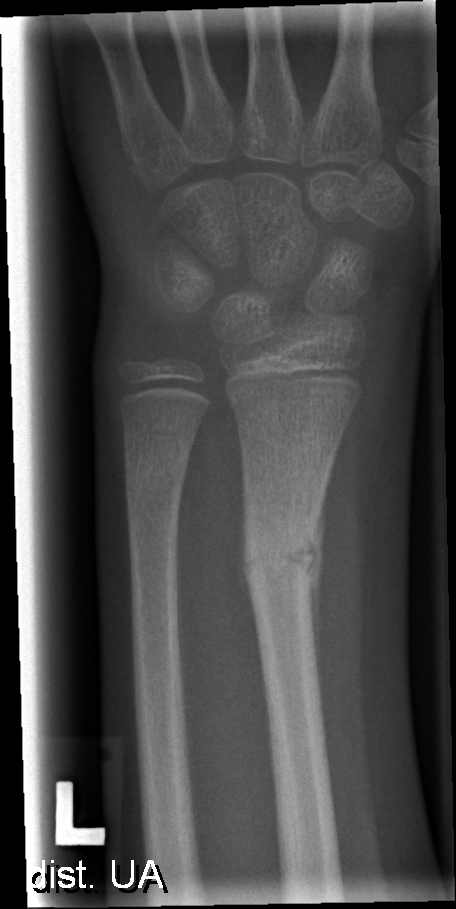 Frontal projection; Lt wrist plain film; girl, 8 yo; detector: Siemens.
# pixel coordinates, top-left origin, xyxy
osteopenia: present
fracture: 2 @ <240,512>-<326,603> <120,439>-<194,499>
periostealreaction: 1 @ <304,478>-<326,730>